Left wrist plain film | lat view | age 10.1 y, male:

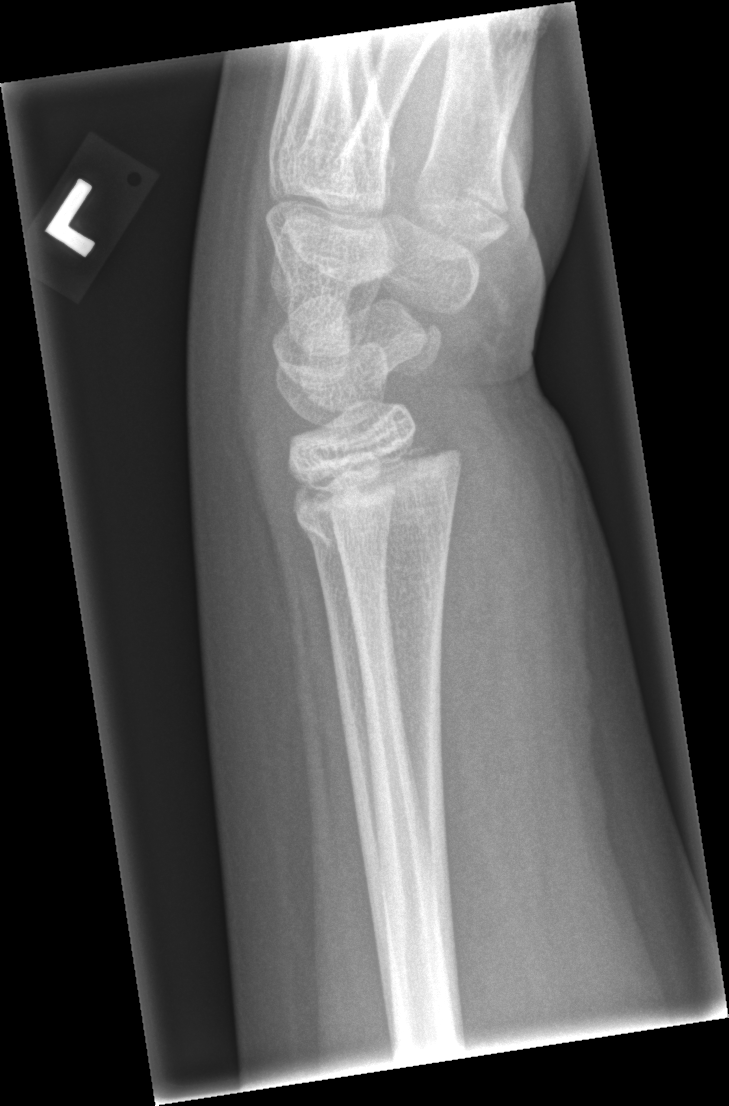

AO/OTA = 23r-E/2.1; 23u-M/2.1; 23u-E/7
positive pronator fat-pad sign = 429 443 529 884
Fx = 1 @ 284 434 465 556